Lateral projection, L pediatric wrist radiograph —

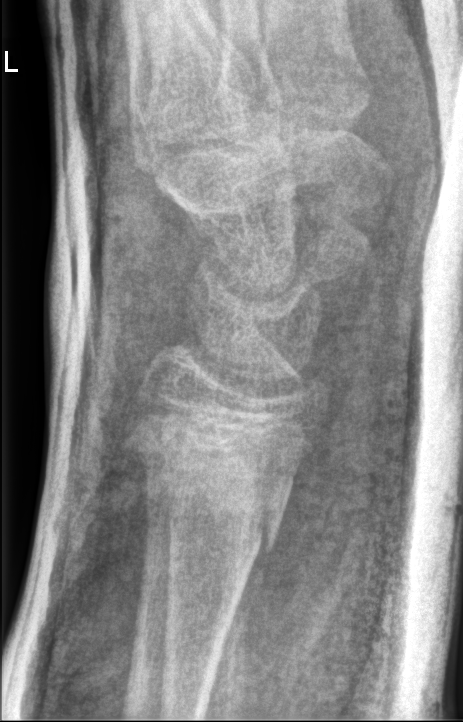
Findings: (pixel coordinates, top-left origin, xyxy) One bone fracture at <122,395>-<311,567>. Fracture classified AO/OTA 23r-M/3.1.